PA, R wrist radiograph, pediatric patient (male, age 7.6), follow-up, 488 by 1050 pixels: 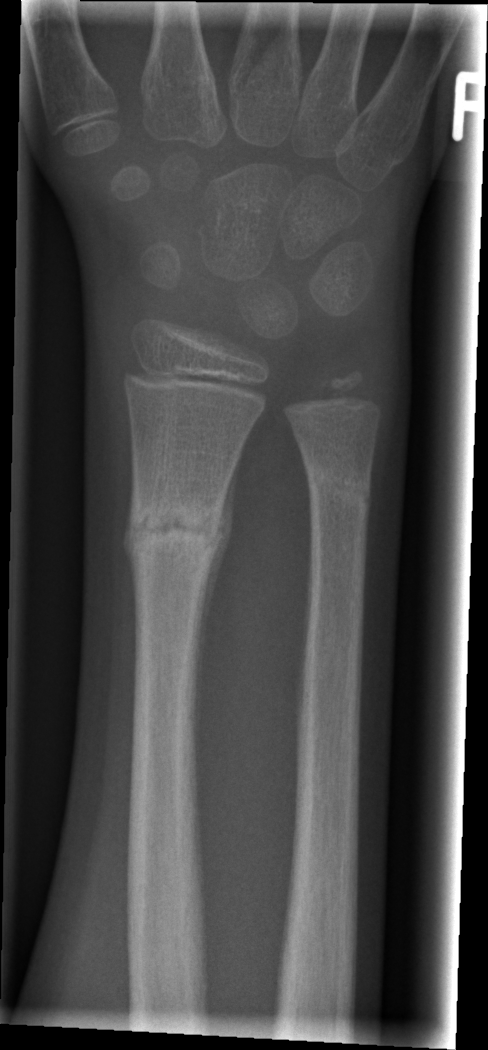

FINDINGS: (bounding boxes in image-pixel xyxy) Fracture classified AO/OTA 23r-M/3.1; 23u-M/2.1. Periosteal reaction: 192 446 243 731. Bone fractures — 122 494 233 570
  302 465 375 523. Osteopenia.